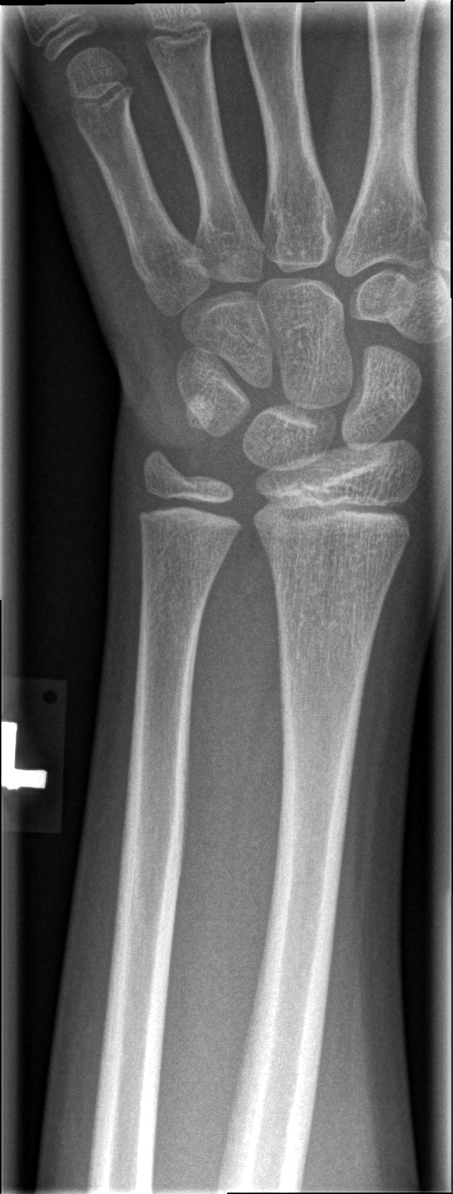 Posteroanterior; Lt pediatric wrist radiograph; Siemens; 453 x 1194 px.
Findings: No fracture labeled.